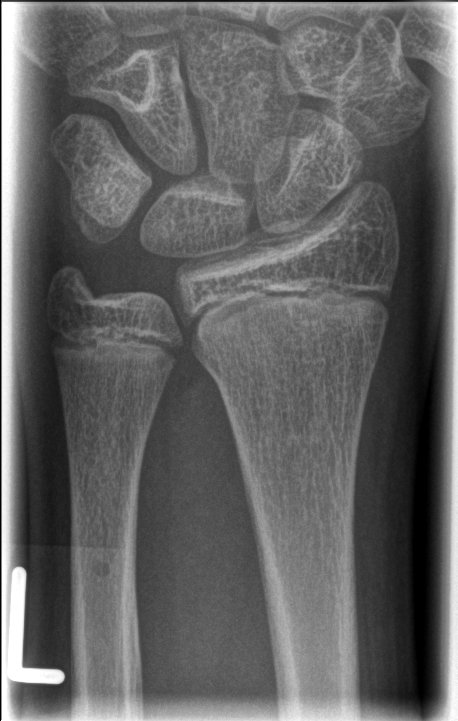 PA/AP view · left wrist radiograph:
Q: Any fracture seen?
A: Fx: present but not clearly seen in this view